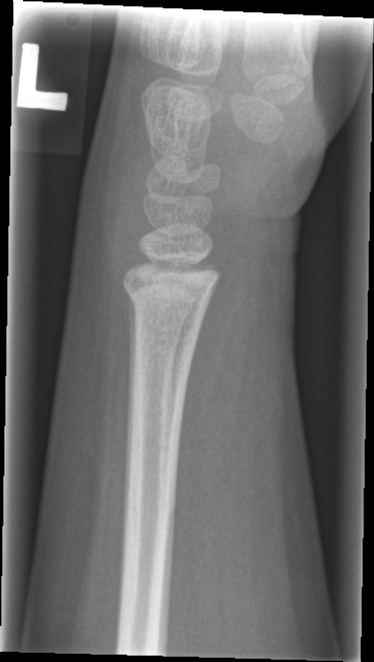 Lat view; left wrist plain film; initial study:
(pixel coordinates, top-left origin, xyxy)
AO classification: 23r-M/2.1
Fx: (122, 272, 216, 324)